PA; right wrist plain radiograph of the wrist —
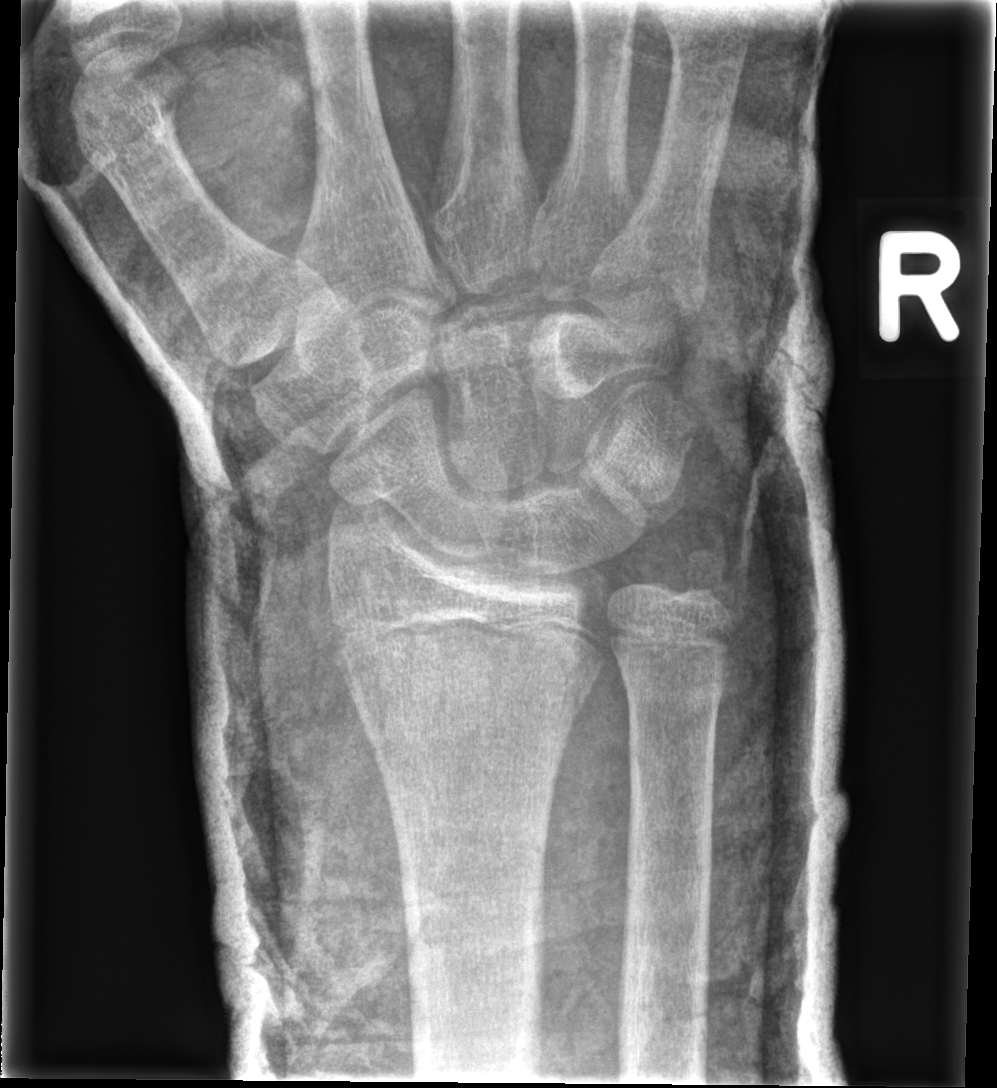 (boxes as x1,y1,x2,y2 (top-left / bottom-right, pixel units))
Q: Any fracture seen?
A: One Fx at [x1=672, y1=537, x2=745, y2=624]